L wrist XR | lat view | 8y M | subsequent exam | in cast

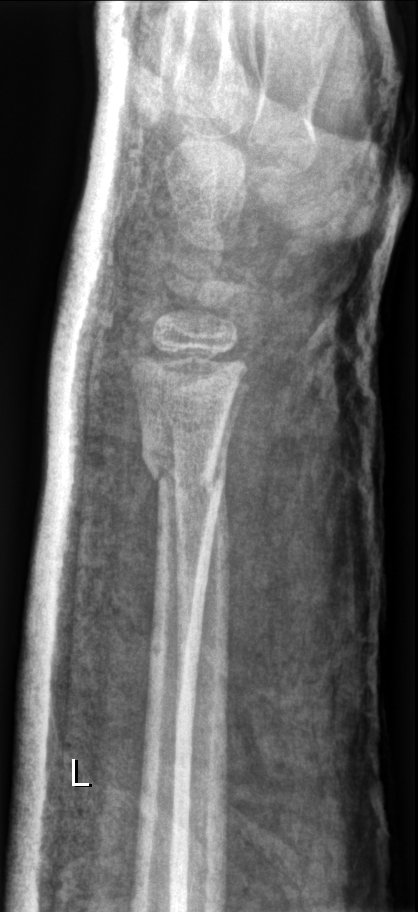

• Fx identified at bbox(138, 435, 232, 501).